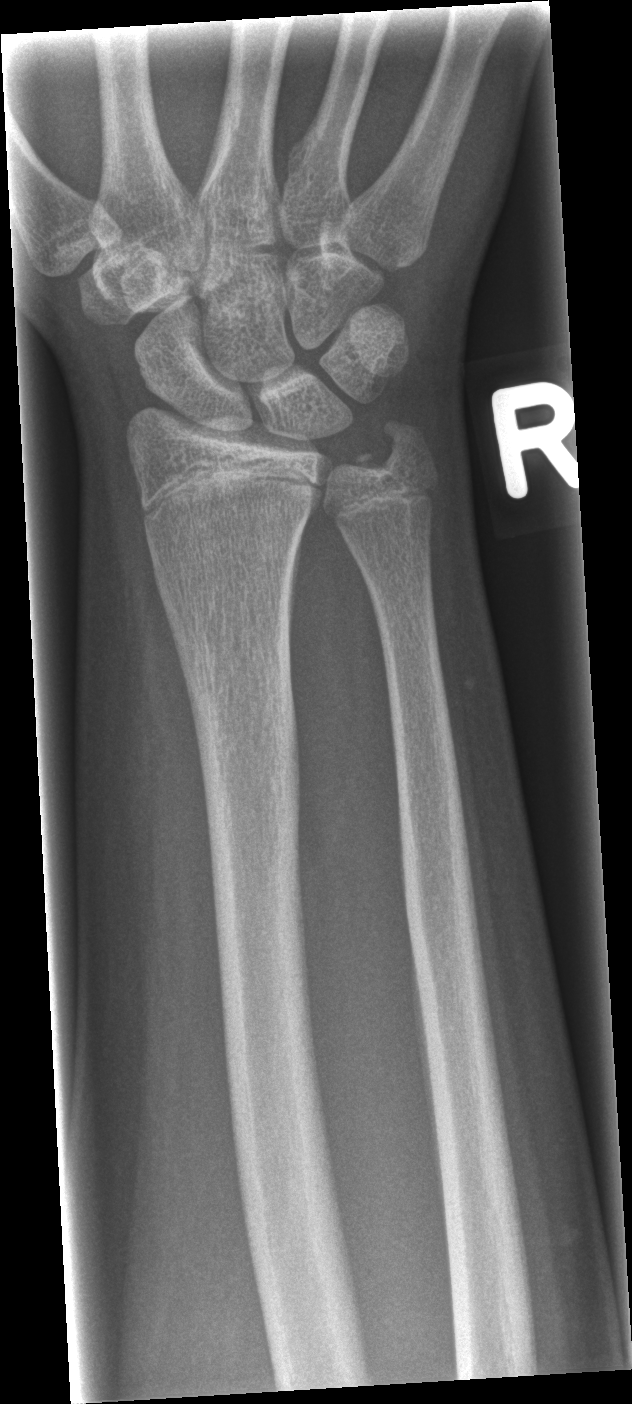 Posteroanterior view; Rt wrist XR; 11.7-year-old girl; follow-up study
(pixel coordinates, top-left origin, xyxy)
Bone fracture: 1 @ (351, 416, 437, 478)